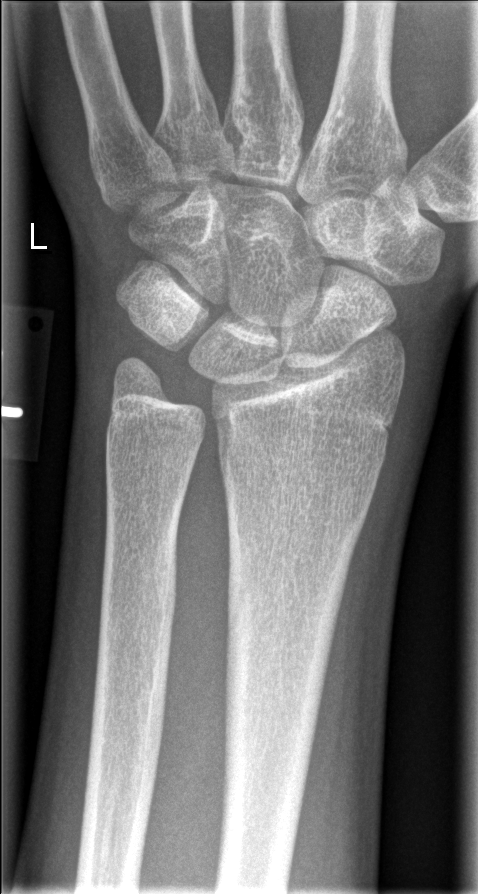

Left plain radiograph of the wrist | frontal projection | index exam | image width 68.8 mm | 478 x 894 px.
No fracture labeled.